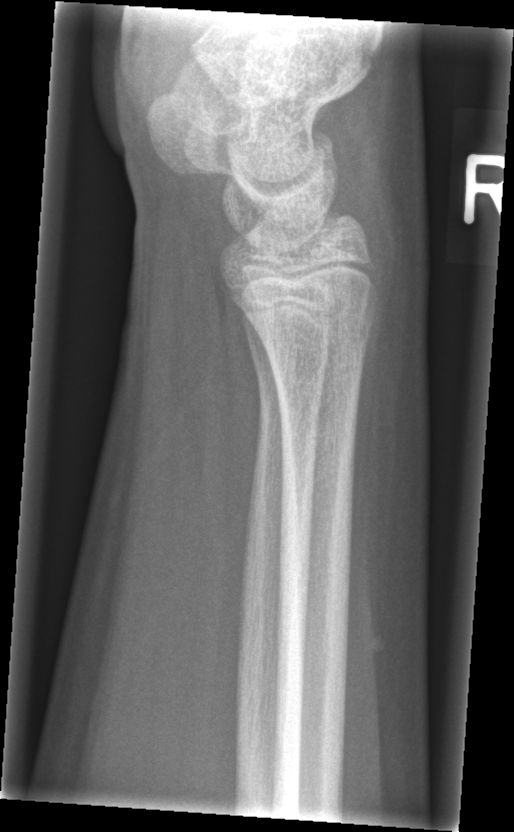

Lat · Rt wrist X-ray · 11.9y F · 514 by 832 pixels:
{"fracture": "none labeled"}